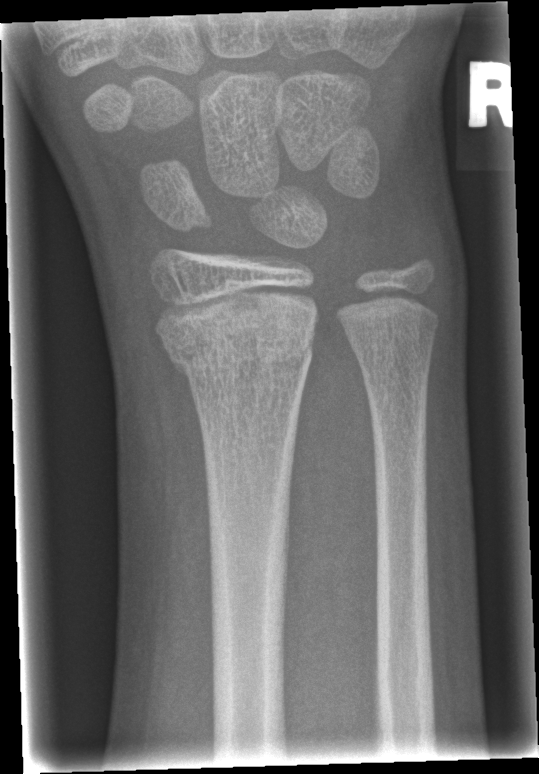
Frontal view, Rt wrist radiograph, index exam, Siemens, 77.6 mm image width.
• AO code 23r-M/3.1.
• One bone fracture at 157 308 318 382.